Lt wrist X-ray; lateral projection; age 11 y, male —
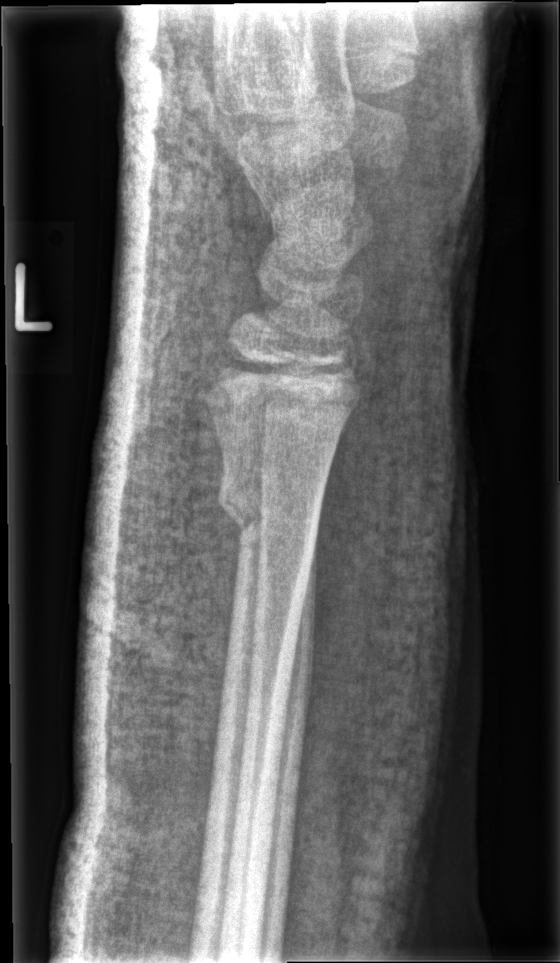

AO/OTA classification: 23r-M/2.1; 23u-E/7.
Fracture identified at (213, 454, 326, 557).